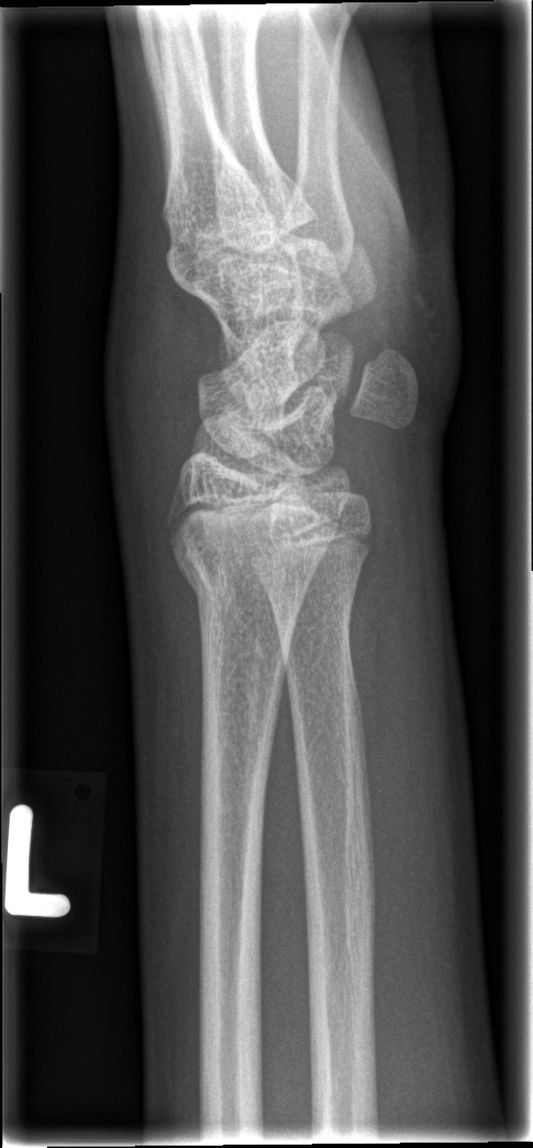 L plain radiograph of the wrist | lateral projection | female, 12.9 yo.
• Coordinates are [x1, y1, x2, y2] in image pixels.
• Soft-tissue swelling — 108 247 214 583.
• Bone fracture: 170 544 318 614.
• AO/OTA classification: 23r-M/2.1.